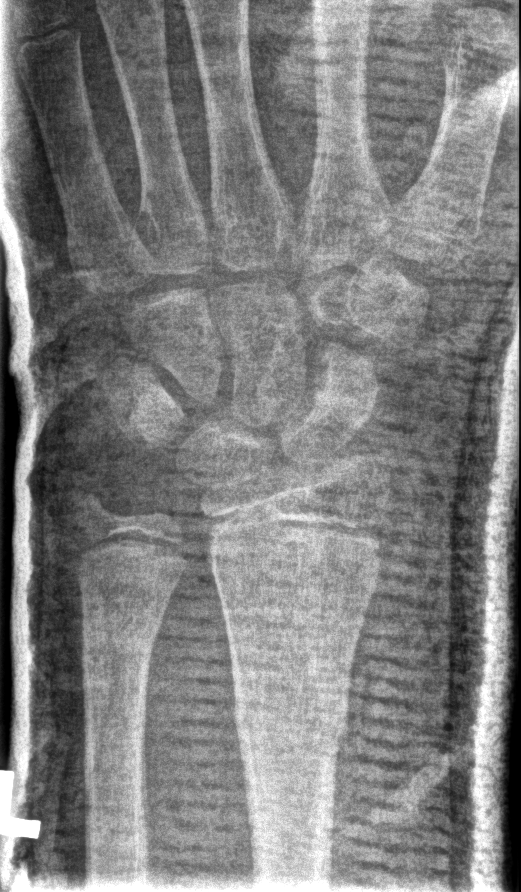

Left wrist XR | posteroanterior | imaged through cast
FINDINGS — Two fractures at 231,680,353,761; 79,622,164,665.